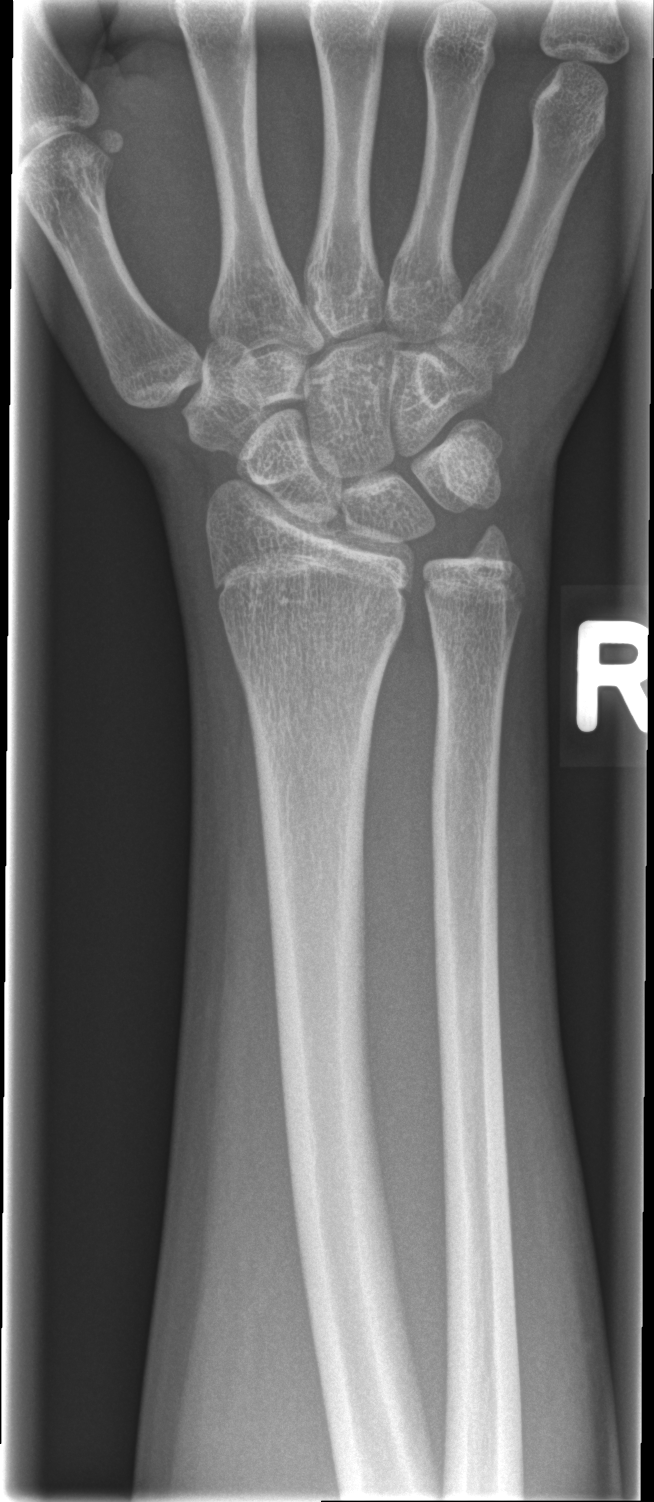 Posteroanterior projection; Rt pediatric wrist radiograph; 15.2y F; presentation radiograph; 654x1502 —
Q: Locate any fractures.
A: No fracture annotation